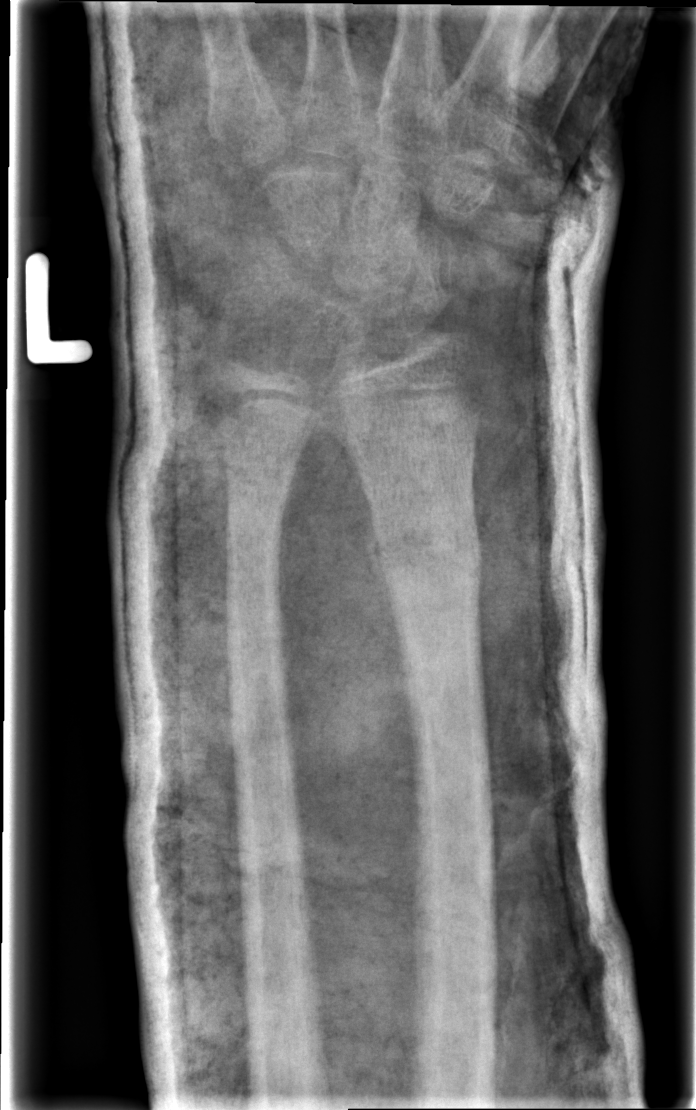
Left wrist plain film, frontal view, 8.9y F, in cast, acquired on Siemens
Pixel coordinates, top-left origin, xyxy. One bone fracture at <368,504>-<491,614>.